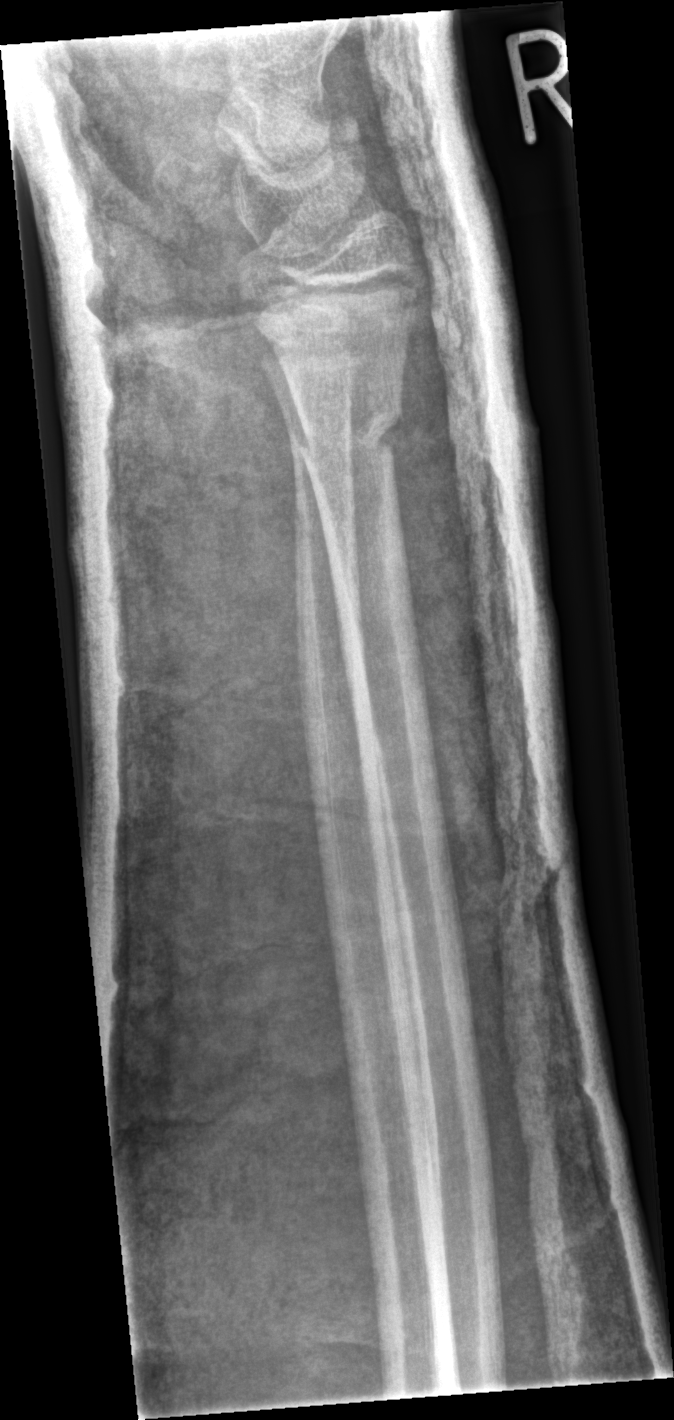 Lateral · Rt wrist X-ray · 15.4y M · subsequent exam · imaged through cast · image width 97.1 mm:
* Fracture classified AO/OTA 23r-M/3.1; 23u-M/2.1; 23u-E/7.
* Fracture — [290, 398, 406, 469].